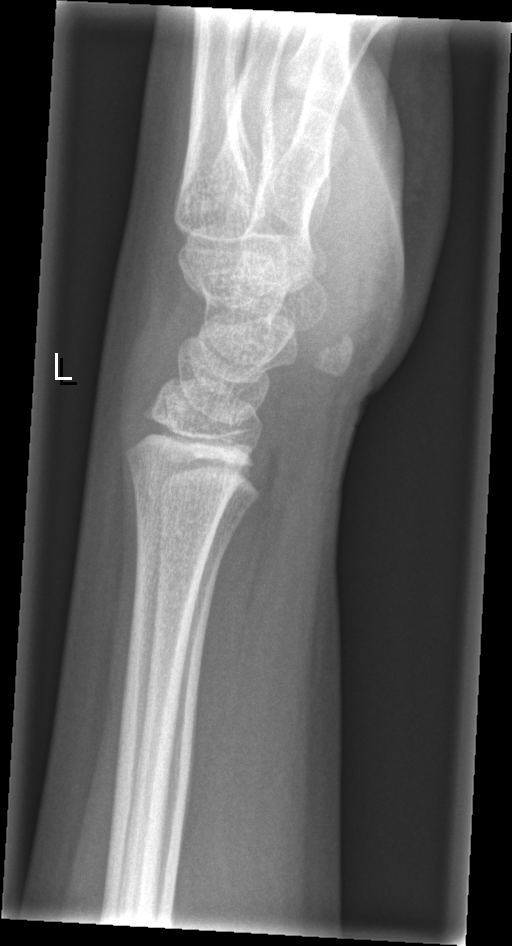

L pediatric wrist radiograph | lat view | 11.1y F | index exam | Siemens | 512 by 946 pixels
No fracture annotation.